AP · left wrist plain film · detector: Siemens —
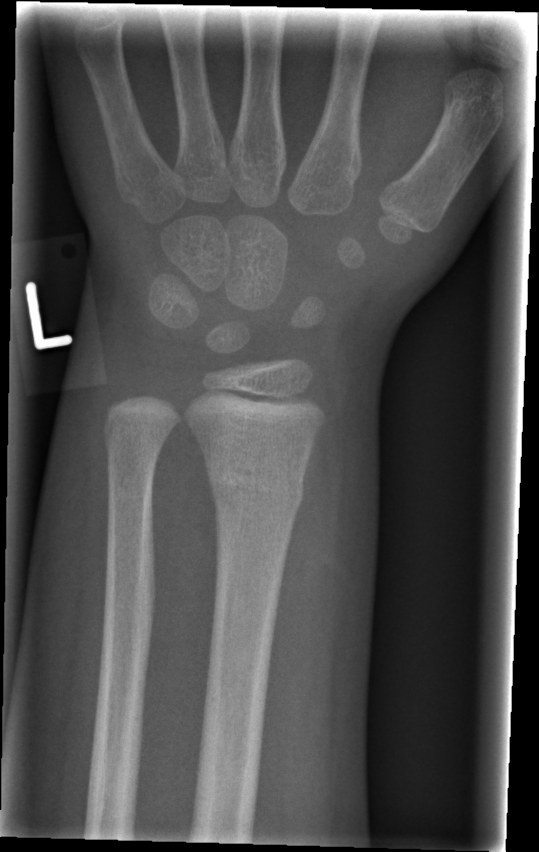 • Bounding boxes in image-pixel xyxy.
• AO/OTA classification: 23r-M/2.1.
• Fracture — bbox(202, 458, 306, 520).